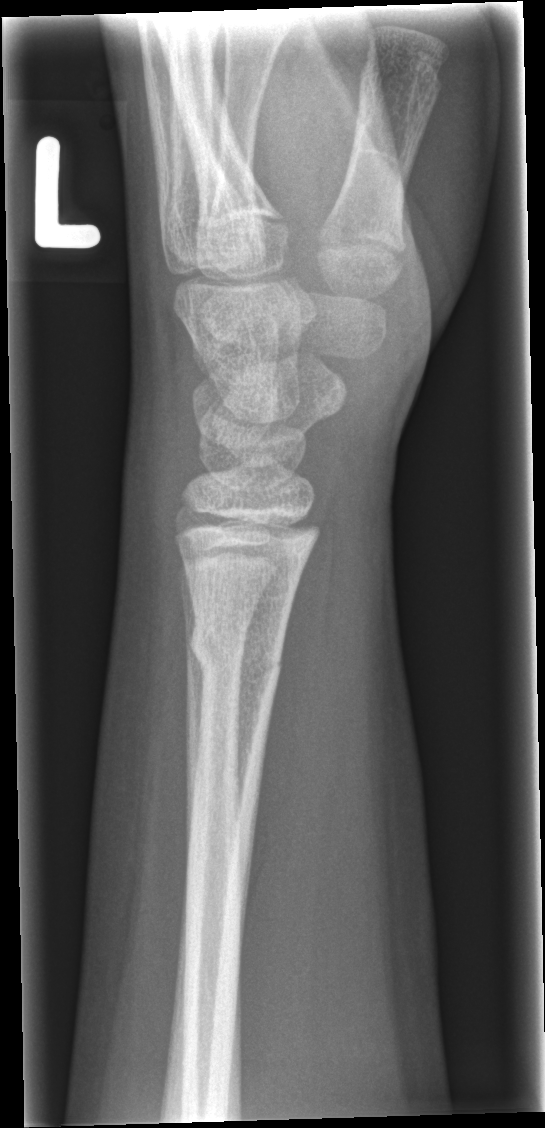

Lat view | L pediatric wrist radiograph | age 10.4 y, boy | subsequent exam:
AO code = 23r-M/2.1
Bone fracture = 1 @ <177,601>-<288,690>